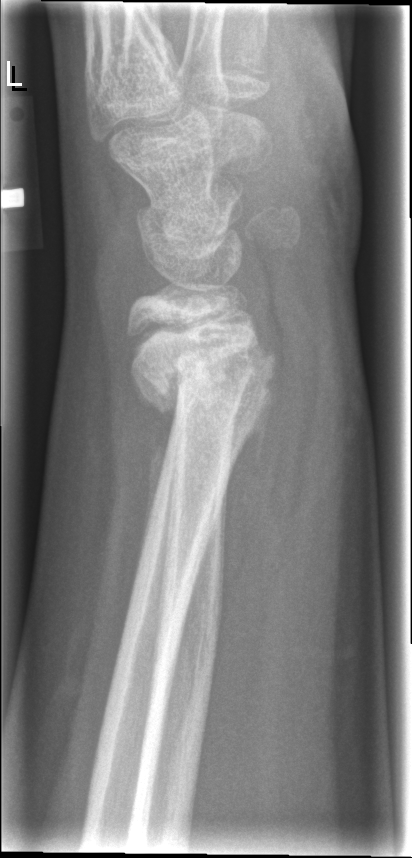 Lat, left pediatric wrist radiograph, 11.7-year-old female, subsequent exam, image 59.3 mm wide —
{"_coords": "pixel coordinates, top-left origin, xyxy", "periostealreaction": "1 @ (134, 367, 179, 557)", "ao": "23r-M/3.1; 23u-M/2.1; 23u-E/7", "fracture": "1 @ (136, 333, 282, 427)"}